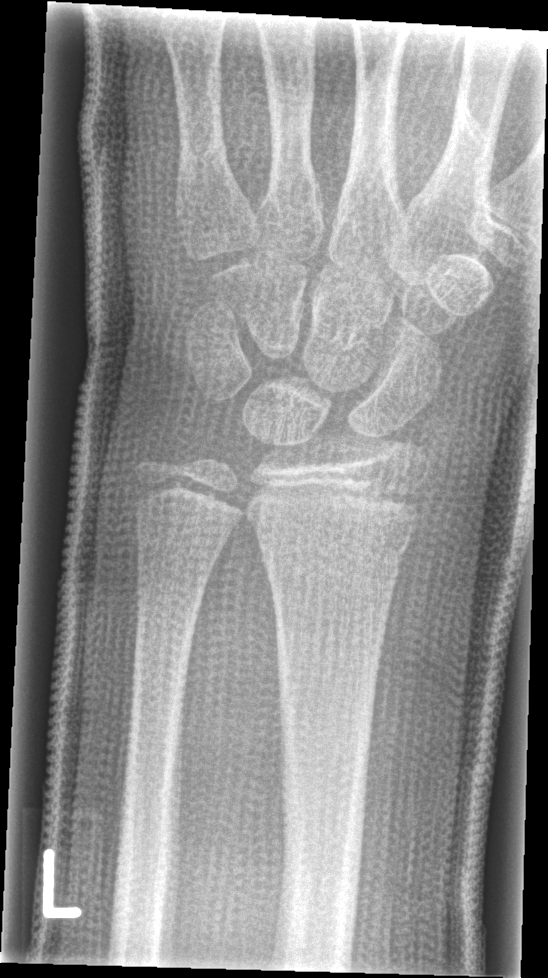 Left pediatric wrist radiograph | posteroanterior projection | 9.3y M | in cast.
  # coordinates are [x1, y1, x2, y2] in image pixels
  ao: 23r-E/2.1
  fracture: 1 @ bbox(244, 477, 426, 580)